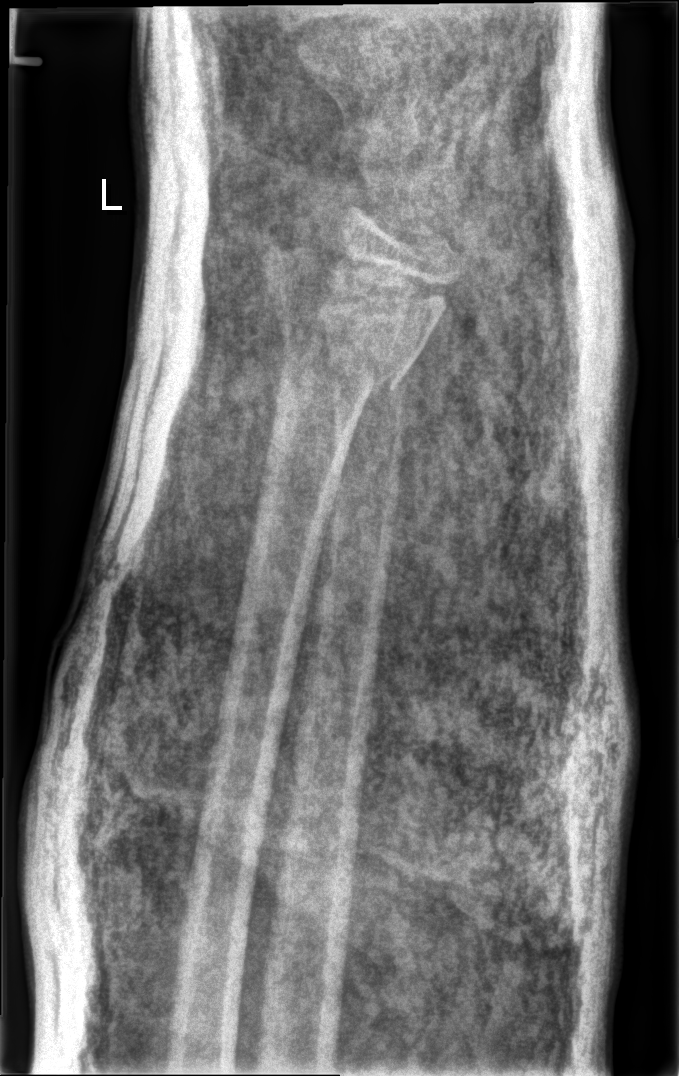
Lt pediatric wrist radiograph, lat projection, 10.7-year-old male, cast present.
Boxes as x1,y1,x2,y2 (top-left / bottom-right, pixel units). Fracture: (270, 312, 419, 413). AO code 23r-E/2.1; 23u-M/2.1.